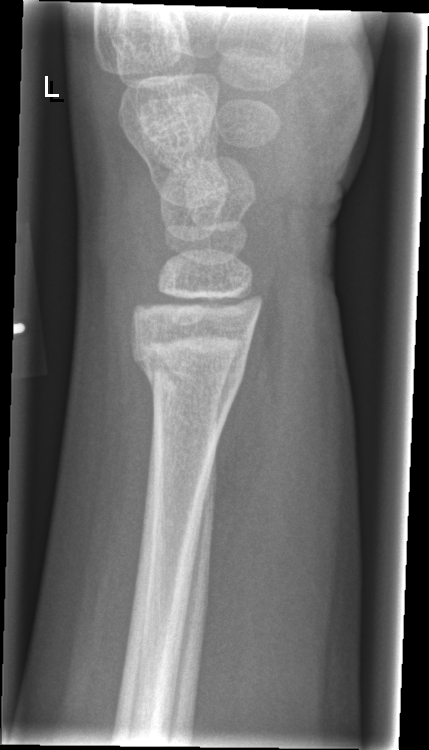

L wrist plain film · lateral · 8.7y M · presentation radiograph —
Coordinates are [x1, y1, x2, y2] in image pixels.
Bone fracture identified at 128 322 250 402.
Positive pronator fat-pad sign identified at 204 262 283 601.